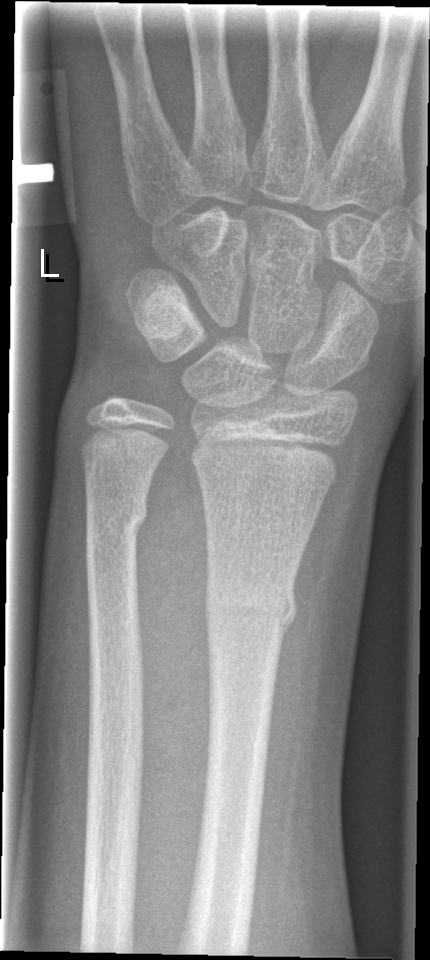
Posteroanterior view; L wrist plain film; 9.2-year-old girl; image width 61.9 mm; 430 x 960 px —
(coordinates are [x1, y1, x2, y2] in image pixels)
AO/OTA: 23-M/2.1
Fx: 2 @ (201, 572, 299, 642), (81, 493, 149, 542)